Rt wrist X-ray | PA projection | 541 x 806 px —
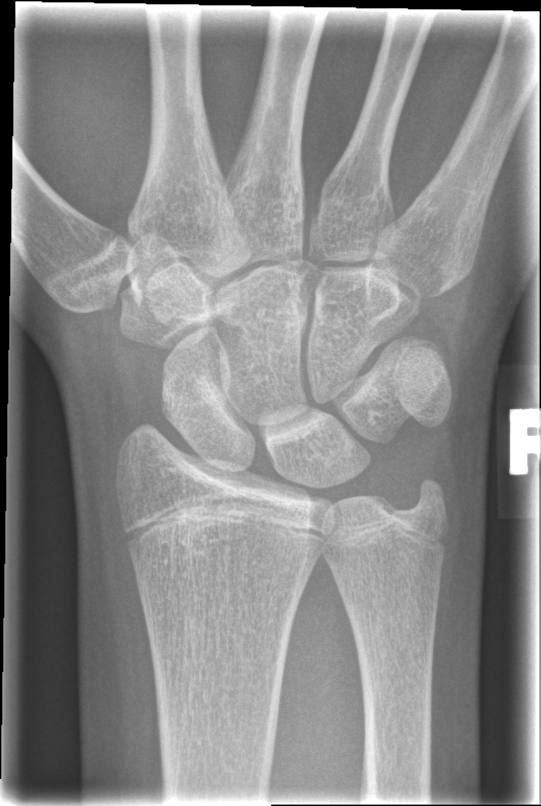
- No fracture bounding box.